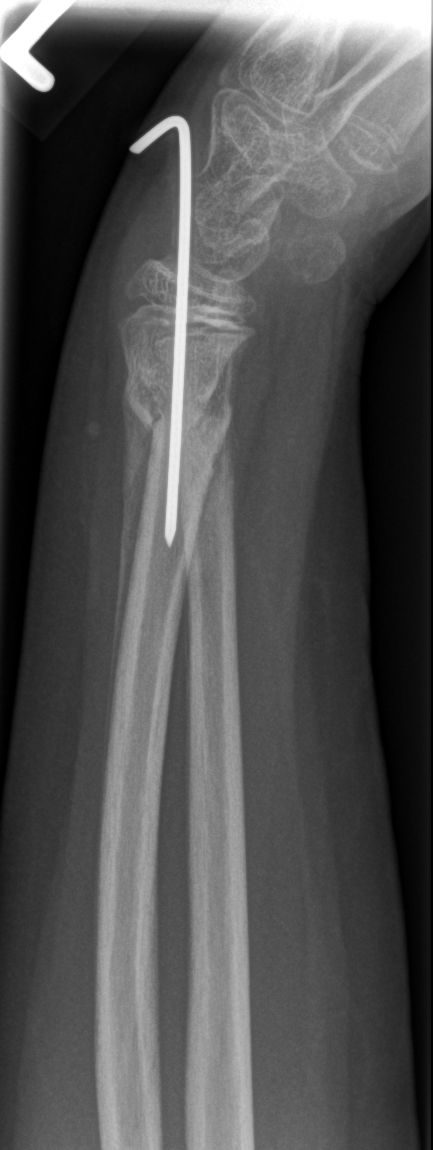 Lateral; Lt wrist X-ray; girl, 9 yo —
Periosteal thickening: [x1=106, y1=391, x2=153, y2=775].
Bone fracture: [x1=124, y1=379, x2=235, y2=443].
One metallic implant at [x1=128, y1=108, x2=190, y2=551].
AO/OTA classification: 23r-M/3.1; 23u-M/2.1; 23u-E/7.